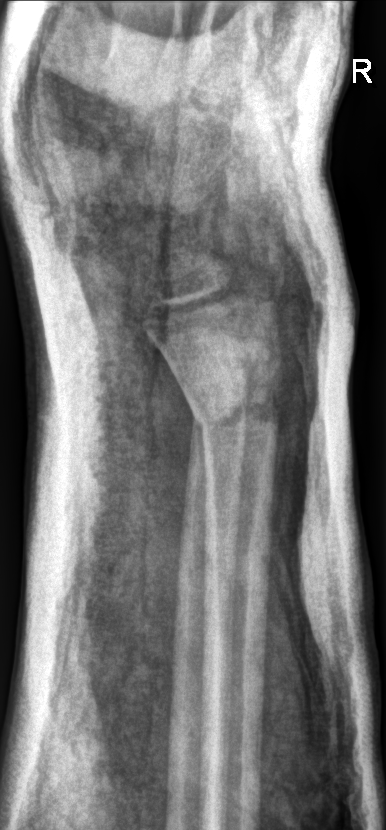

Right wrist X-ray, lateral projection, age 7.7 y, boy, follow-up study, cast present, acquired on Siemens.
(pixel coordinates, top-left origin, xyxy)
Q: Locate any fractures.
A: Fx — (179, 382, 290, 440)